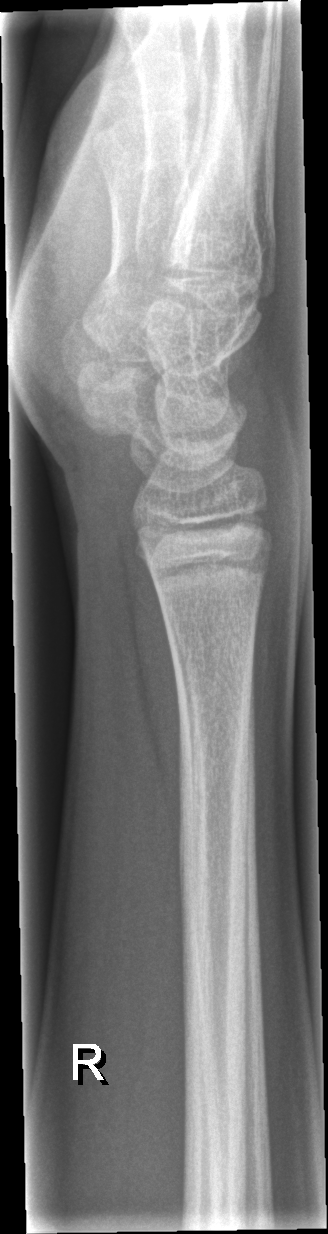

Lat projection | right wrist X-ray | 47.2 mm image width | image size 328x1234.
FINDINGS — No Fx annotated.